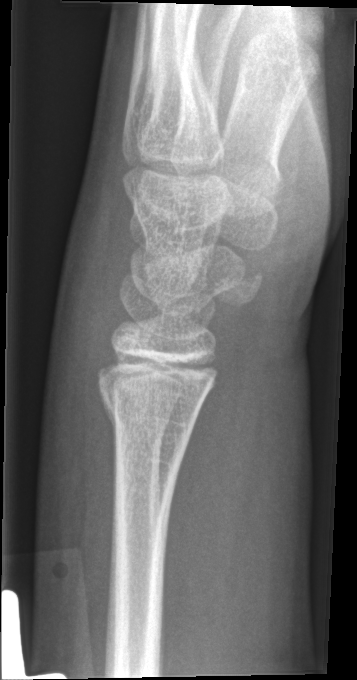

Lat | left pediatric wrist radiograph | age 9.3 y, female —
Fracture — [x1=97, y1=377, x2=209, y2=435]. Fracture classified AO/OTA 23r-M/2.1.